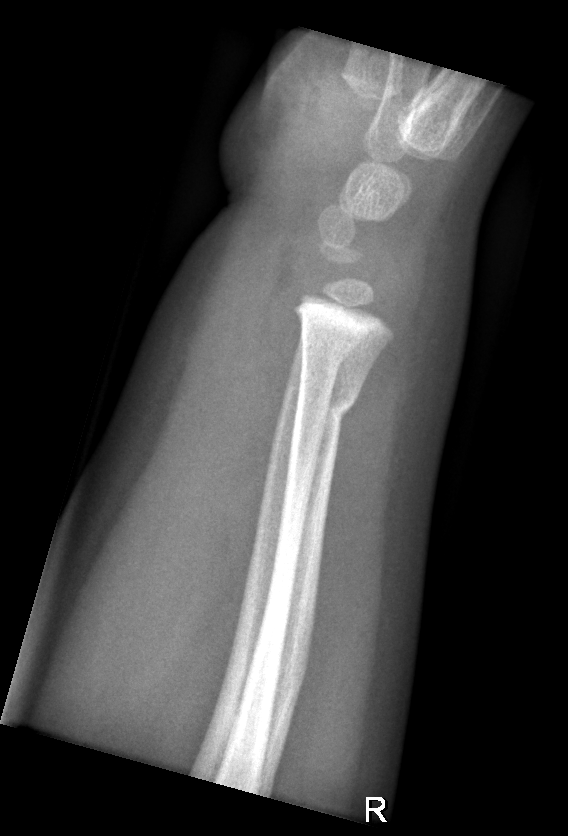
Lat; R wrist XR; pediatric patient (girl, age 1.6):
FINDINGS — Fractures — <281,381>-<361,434> <299,333>-<364,374>. AO code 23-M/2.1. One soft-tissue finding at <71,204>-<306,709>.